Lateral · Rt wrist radiograph · image size 576x963 —

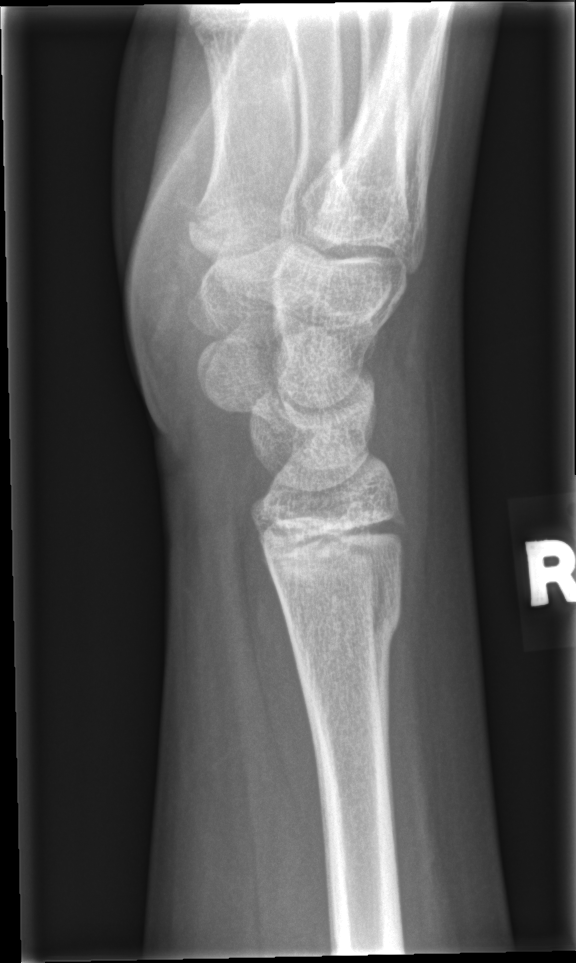 AO/OTA classification: 23r-M/2.1. Fracture identified at (left=276, top=589, right=405, bottom=651).